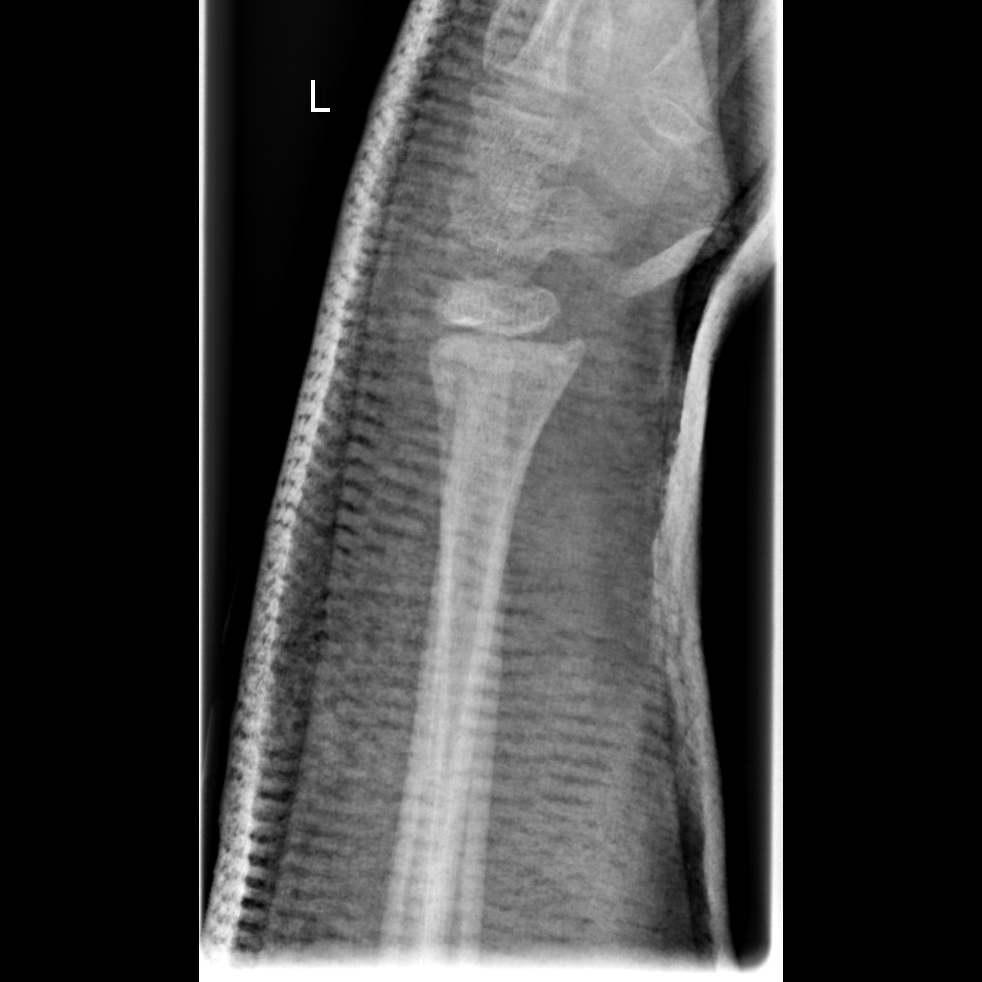

L wrist X-ray; lat; 9.8-year-old female; cast in situ —
Coordinates are [x1, y1, x2, y2] in image pixels.
Fracture: 424 306 588 416.